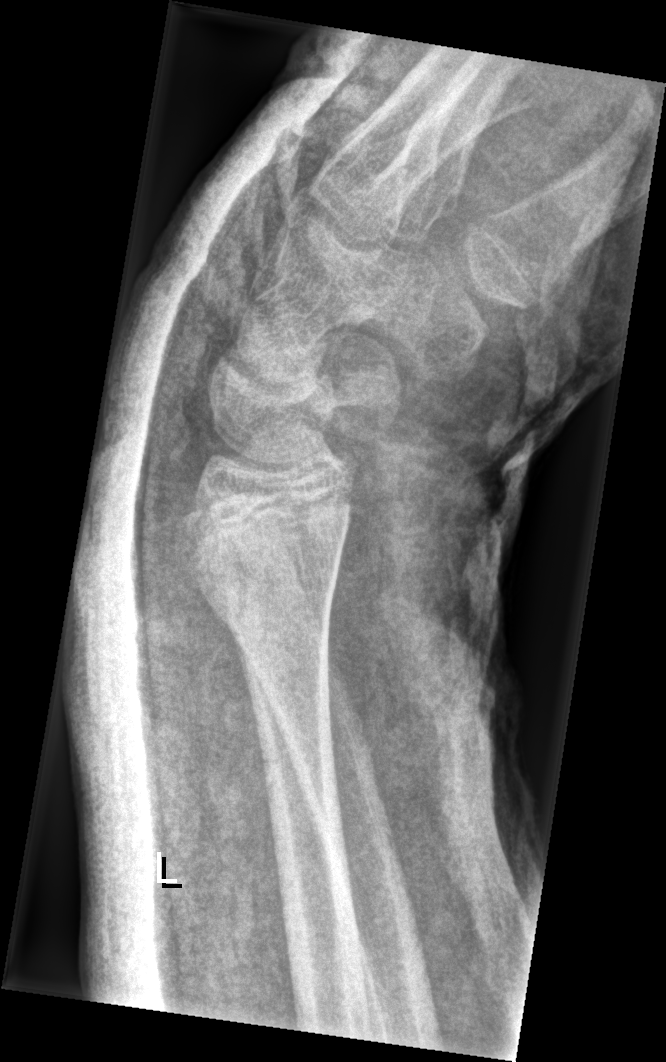

Lateral projection, Lt wrist plain film, 15.4y M:
FINDINGS: Fracture present, though not clearly seen in this view.